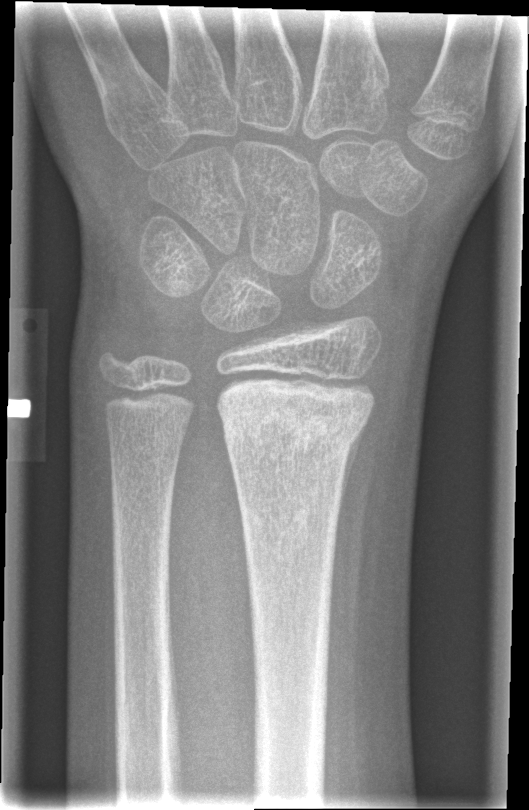
PA view; left wrist XR —
Pixel coordinates, top-left origin, xyxy. Fracture: 215,385,374,459. Periosteal thickening — 331,403,374,602. Fracture classified AO/OTA 23r-M/3.1.